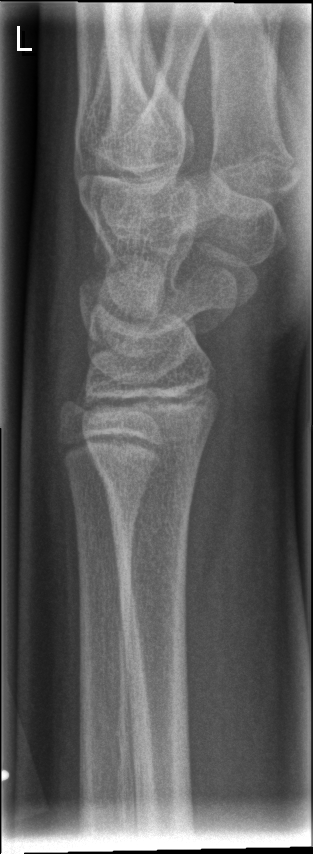

Lateral, left wrist plain film, index exam, acquired on Siemens, 313 by 854 pixels:
- AO/OTA classification: 23r-M/2.1.
- One Fx at (88, 448, 201, 515).